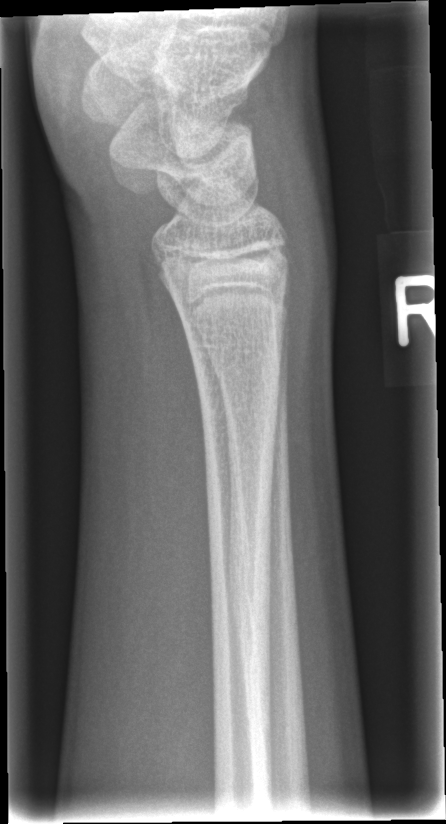
Right wrist plain radiograph of the wrist, lateral, acquired on Siemens.
FINDINGS — No Fx annotated.